Pediatric wrist radiograph · lat projection · boy, 8.2 yo · index exam · image width 57.3 mm · 398 by 742 pixels
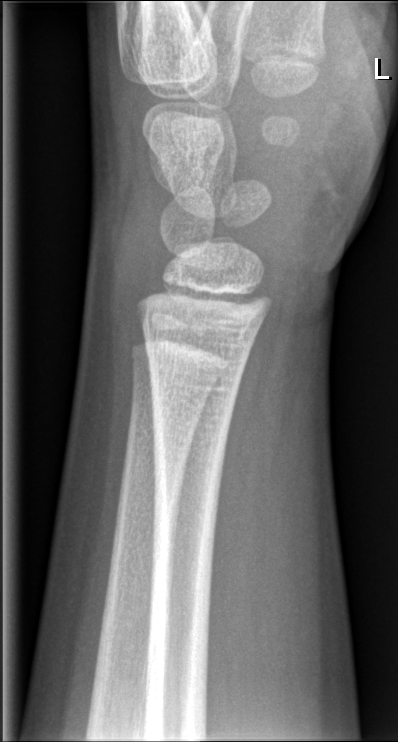

FINDINGS — No fracture annotation.